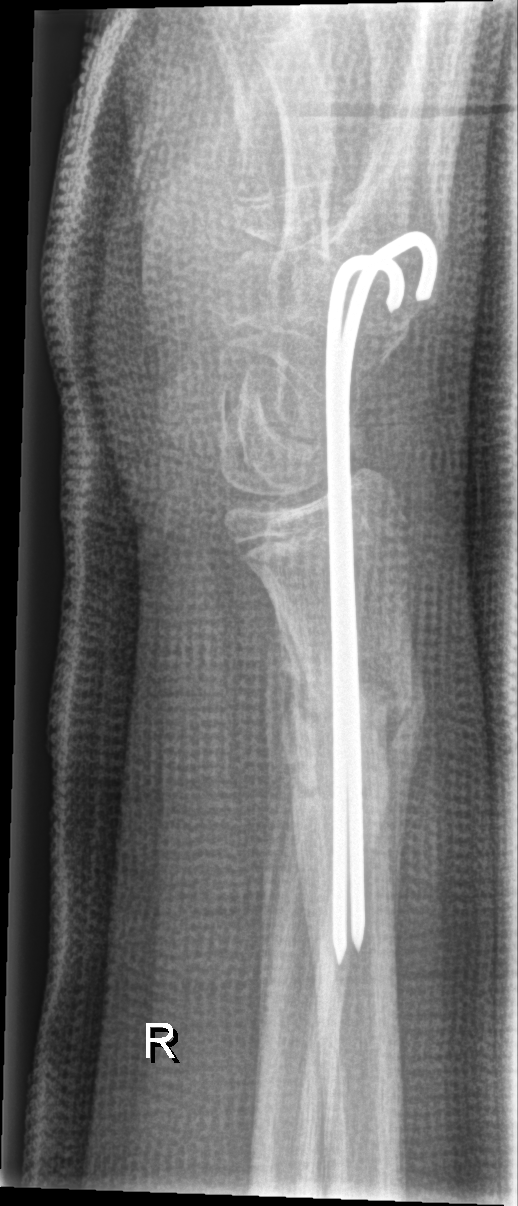 Right wrist XR, lateral view, follow-up, cast present:
Findings: Metallic implant — (337, 231, 433, 965). AO code 23r-M/3.1; 22u-D/4.1; 23u-E/7. Reduced bone mineral density. Bone fracture identified at (276, 627, 424, 835).